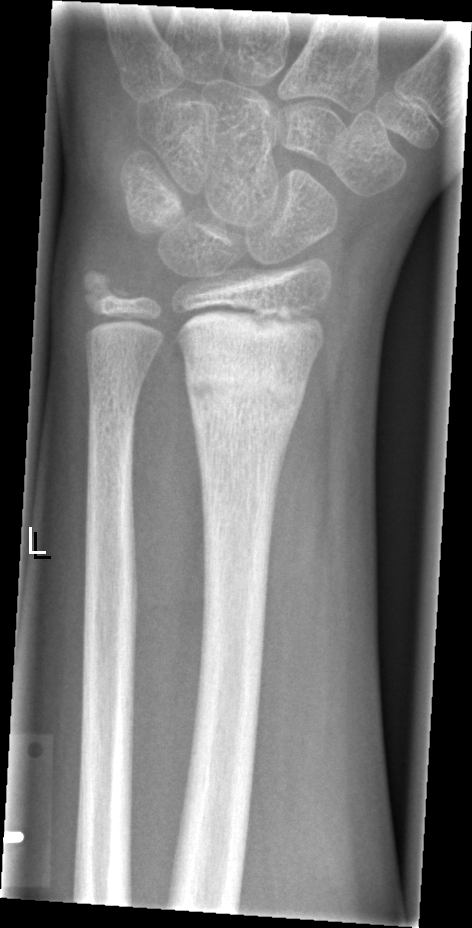
Frontal projection | L wrist radiograph | 8.9y F | follow-up study | image 68.0 mm wide.
(boxes as x1,y1,x2,y2 (top-left / bottom-right, pixel units))
Q: Any fracture seen?
A: Fracture: [183, 346, 312, 443], [77, 265, 135, 309]
Q: AO code?
A: AO/OTA classification: 23r-M/3.1; 23u-E/7